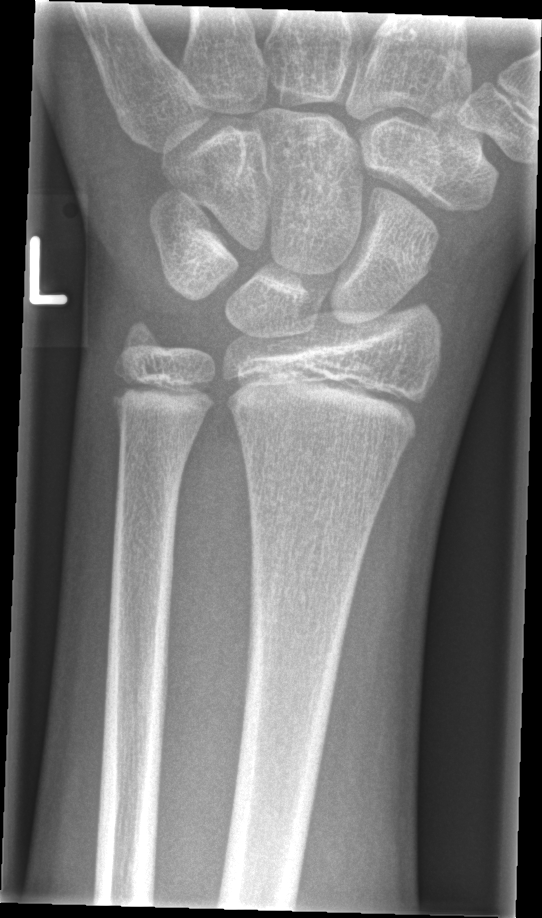

Lt wrist X-ray · PA/AP · age 11.8 y, male.
No Fx annotated.